PA view · left wrist X-ray · image width 67.0 mm —

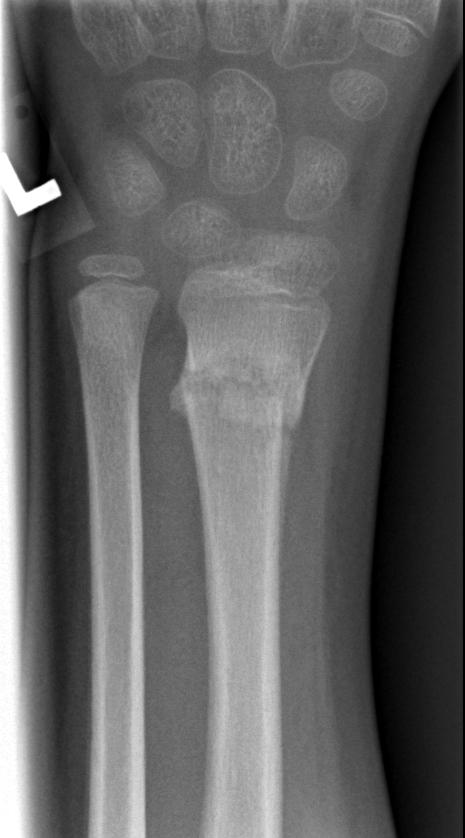

Q: Bone density?
A: Osteopenic
Q: Any fracture seen?
A: One fracture at [170, 341, 309, 448]
Q: Locate any periosteal reaction.
A: Periosteal new bone — [279, 414, 300, 605]